Lat projection; Rt pediatric wrist radiograph; cast in situ; 477 by 1082 pixels

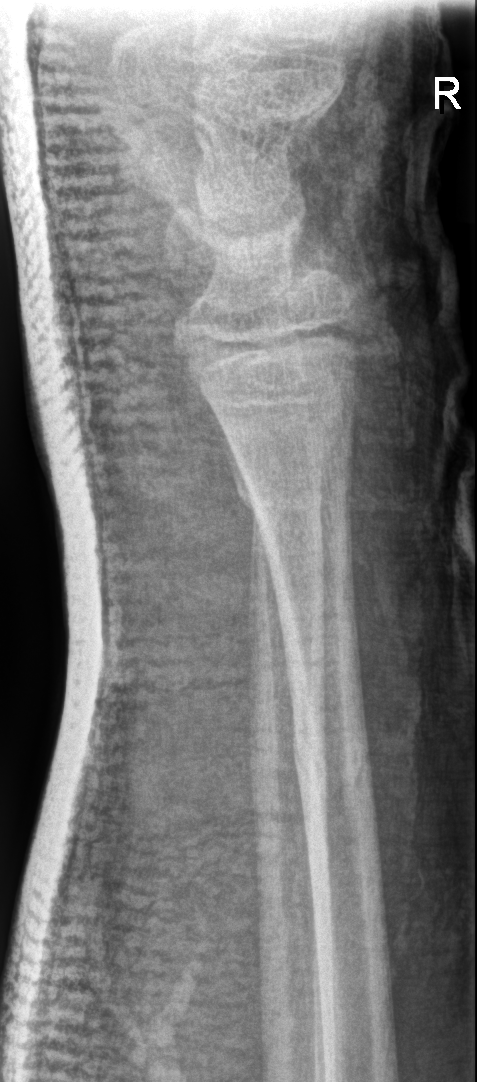

Fx: (290, 718, 381, 807); (240, 470, 328, 529)